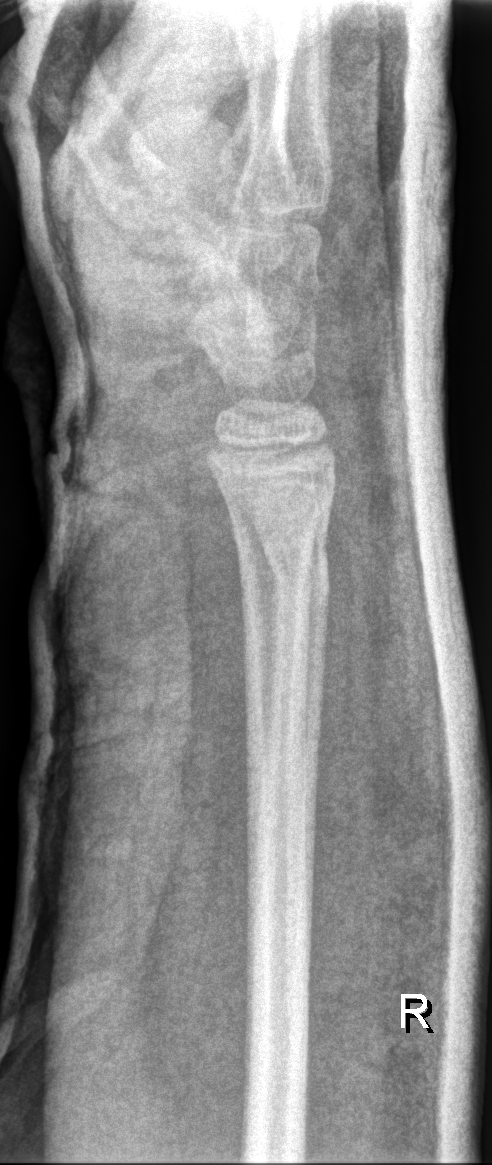

R wrist plain film · lateral · follow-up study · 70.8 mm image width:
(bounding boxes in image-pixel xyxy)
AO/OTA: 23r-M/3.1; 23u-M/2.1; 23u-E/7
Fx: 232,525,336,605